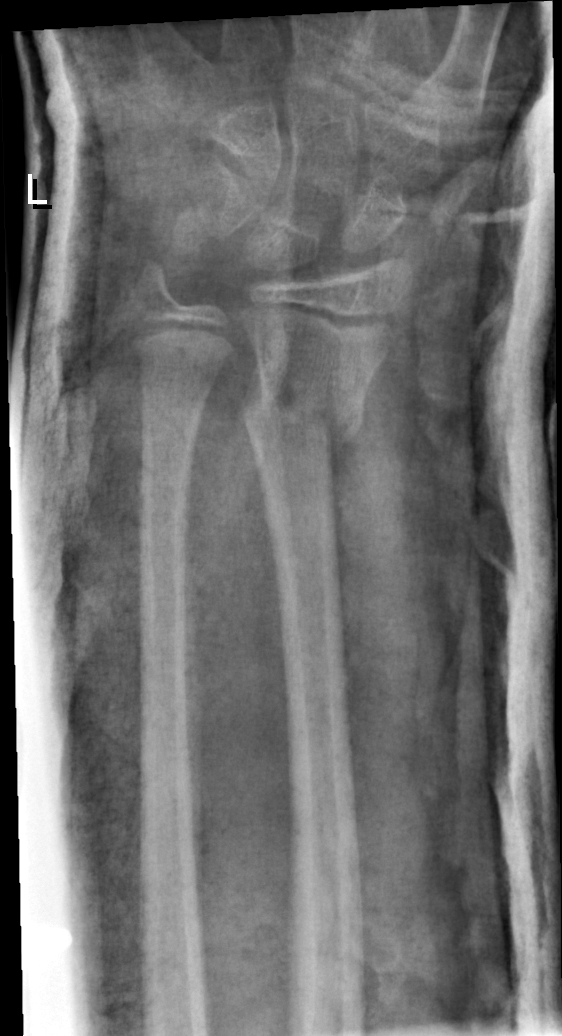 Frontal view · left plain radiograph of the wrist · 8.9y F · in cast —
FINDINGS: (pixel coordinates, top-left origin, xyxy) Fracture identified at 237 378 366 450.